Lateral · Rt pediatric wrist radiograph · 13.2y M · follow-up study · 222.9 mm image width · 1092 x 1092 px:
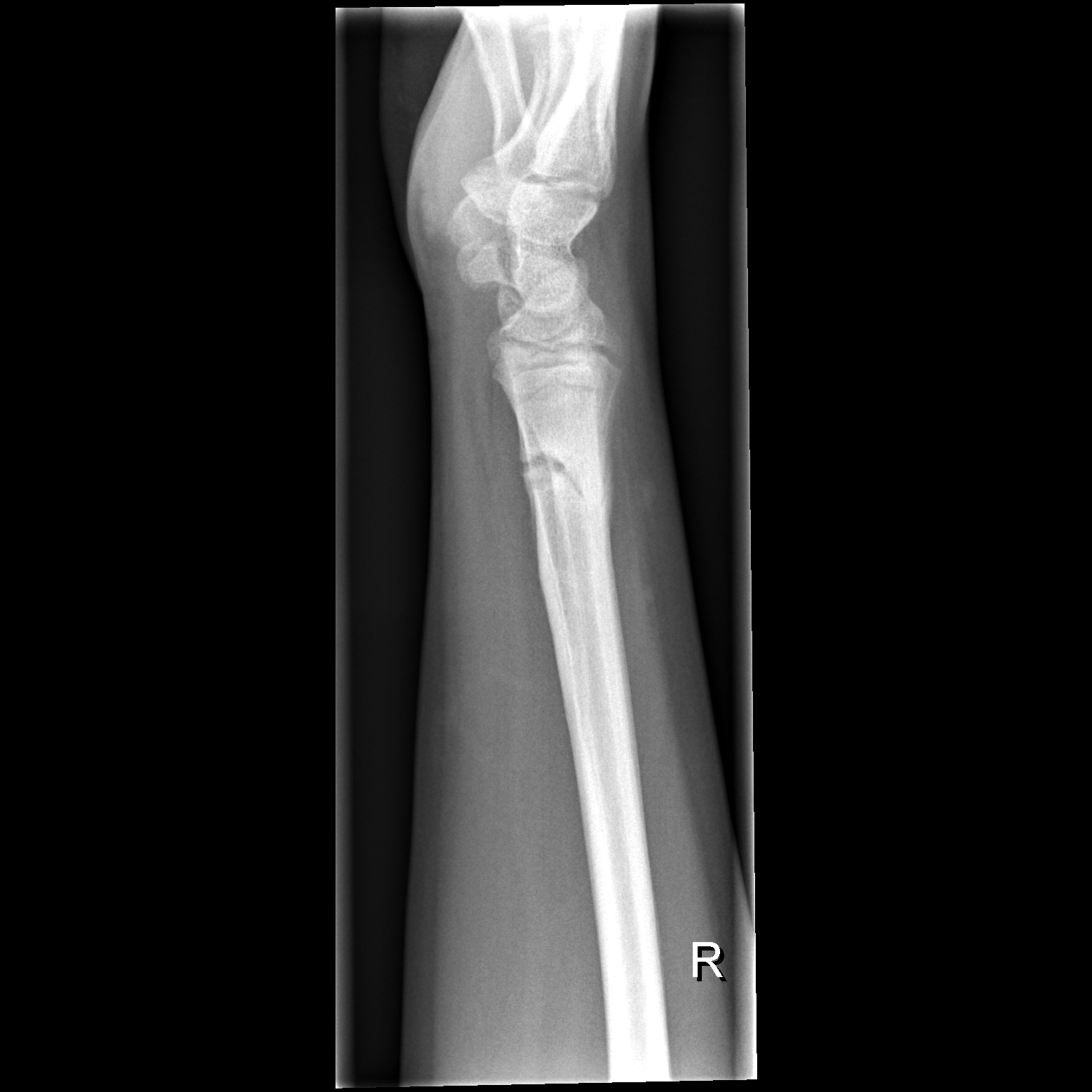

AO/OTA = 23r-M/3.1; 23u-E/7
Fx = [518, 441, 616, 518]
Periosteal reaction = [516, 419, 539, 541]